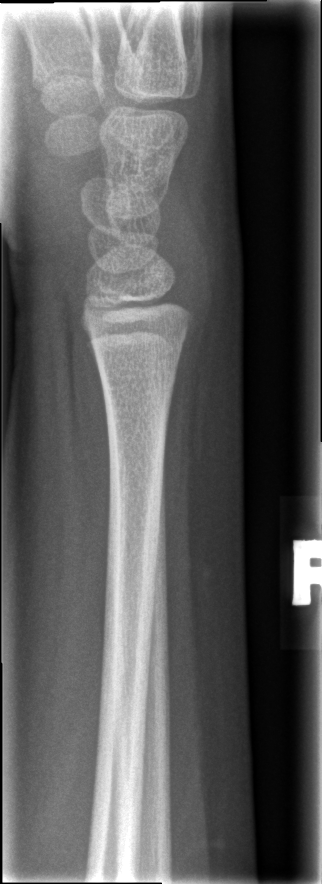
Lat view, R wrist X-ray, pediatric patient (girl, age 6.8).
* Fx: none.